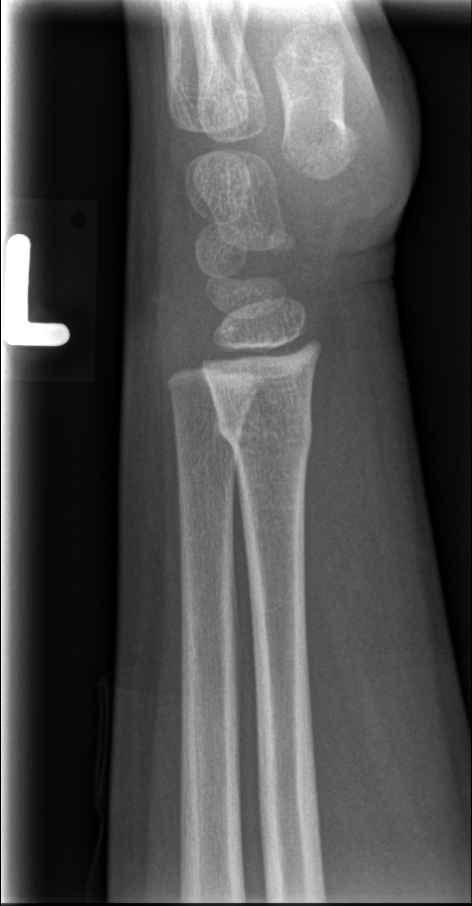

Lateral, left wrist X-ray, 472x906
Pixel coordinates, top-left origin, xyxy.
Bone fracture identified at bbox(213, 408, 316, 459).